Lat projection | left wrist plain radiograph of the wrist | 9.8y F. 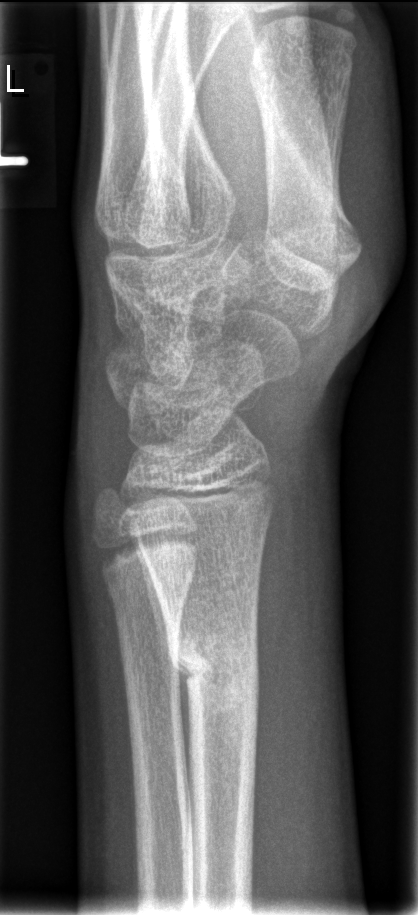

periostealreaction: <131,522>-<197,897>
fracture: 1 @ <161,629>-<263,715>
ao: 23r-M/2.1; 23u-E/1